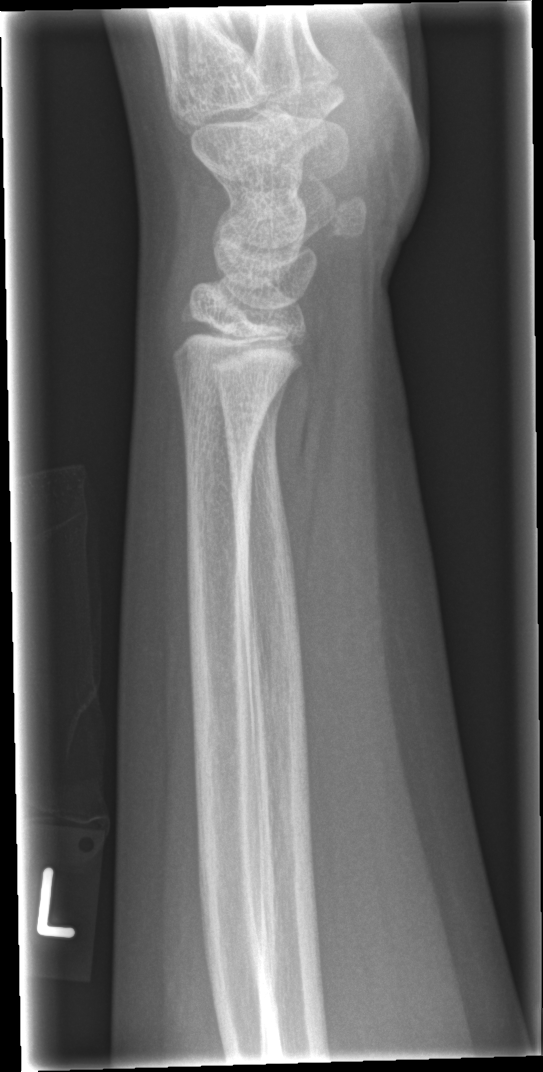

L wrist X-ray, lat view
{"fracture": "none labeled"}